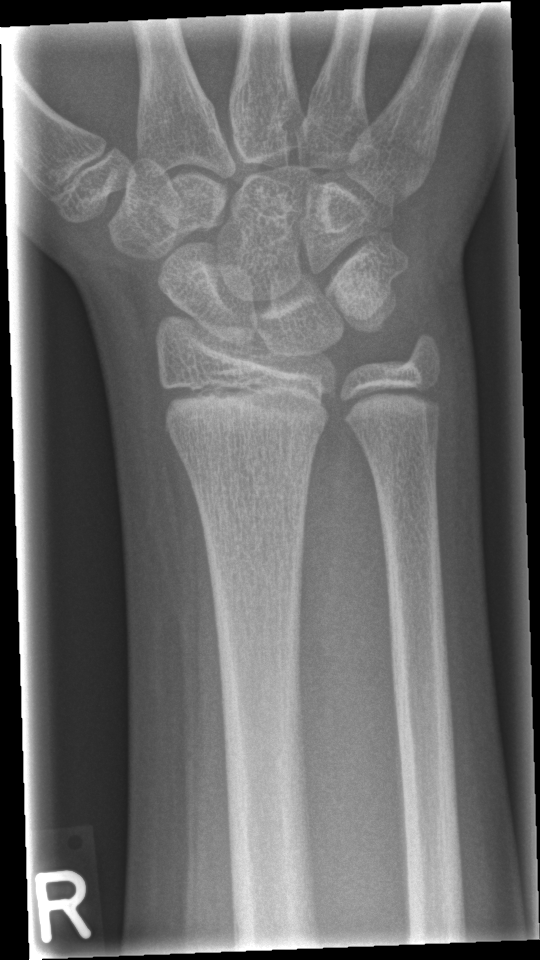

Right wrist plain film | AP | presentation radiograph:
* Fracture present, though not clearly seen in this view.
* AO/OTA classification: 23r-M/2.1.